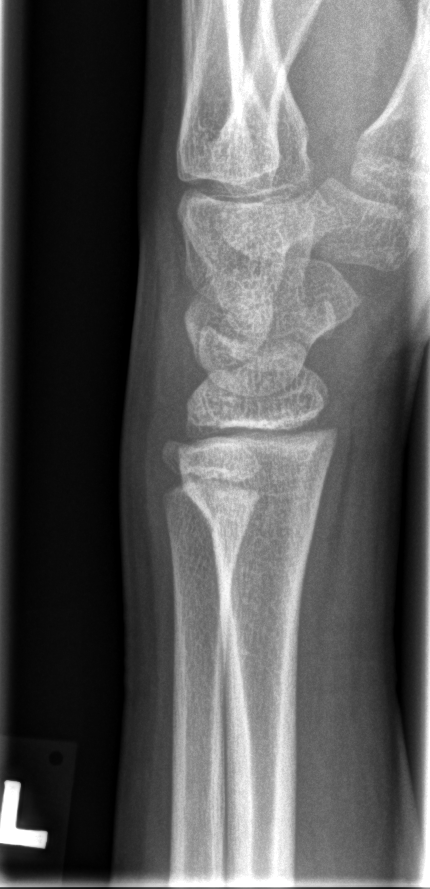
Lat; left wrist plain radiograph of the wrist; 11.4-year-old boy —
  ao: 23r-M/2.1
  fracture: 176 471 329 541